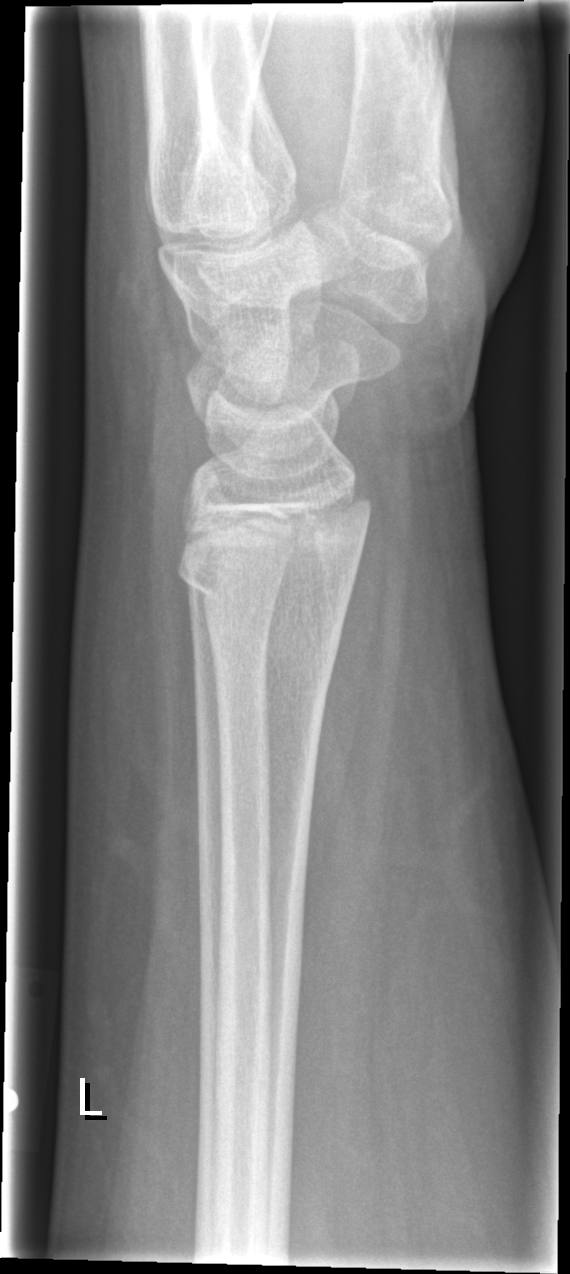
Lt wrist radiograph; lateral; pediatric patient (male, age 15.1) —
FINDINGS: Fx — 167,545,360,636.